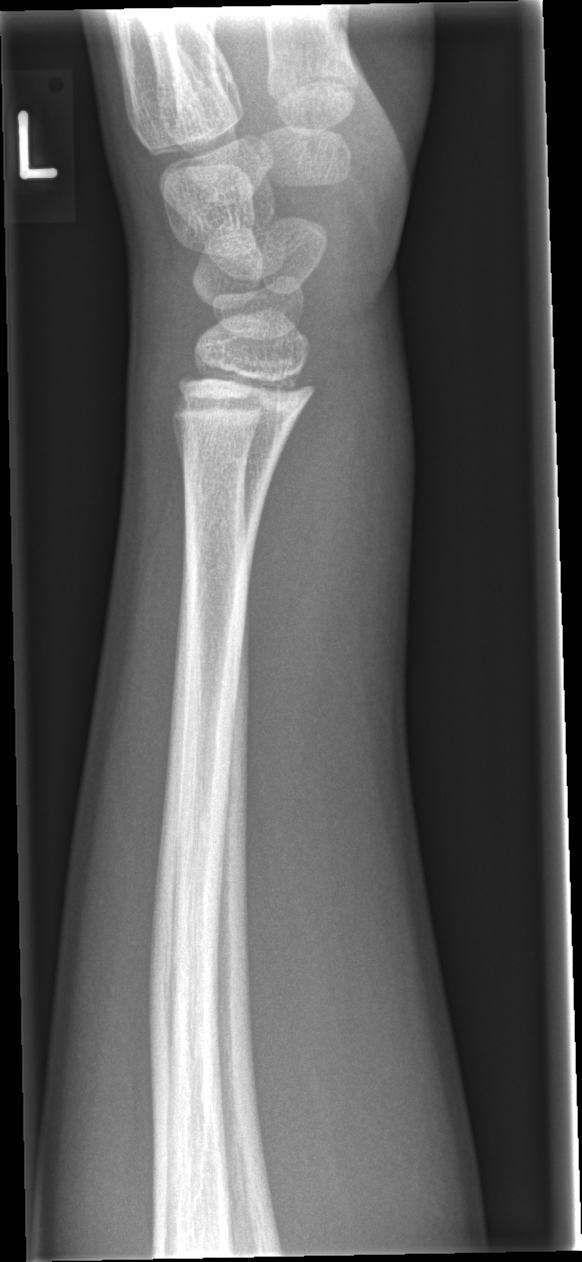 Left wrist plain film; lat view:
Pronator quadratus fat-pad sign identified at (left=248, top=360, right=350, bottom=663).
AO code 23r-E/1.
Fracture identified at (left=169, top=363, right=319, bottom=423).